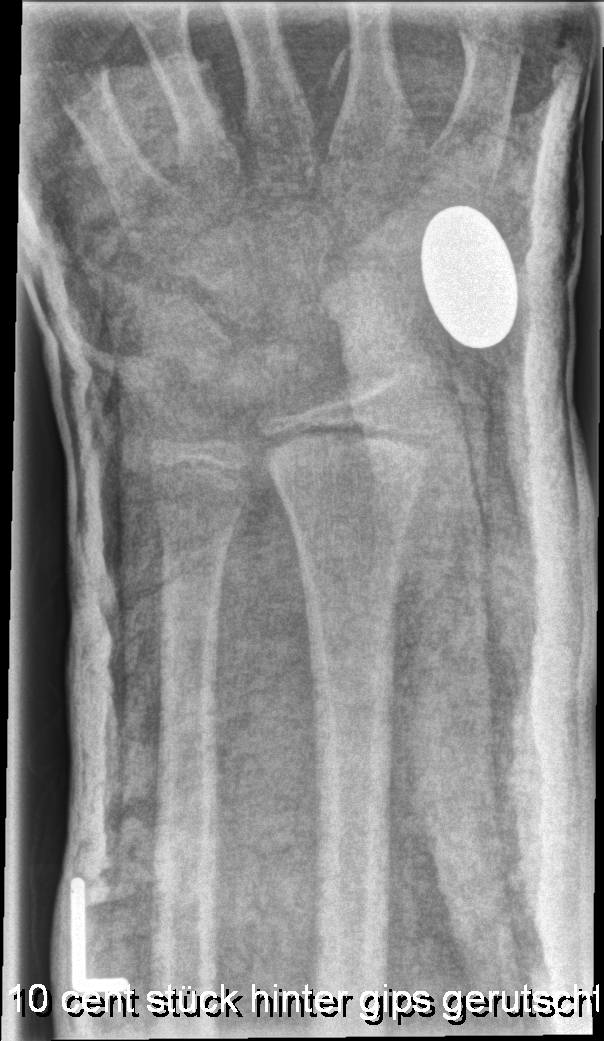

L wrist XR; AP view; 10.7y M; in cast; 604 by 1041 pixels.
(boxes as x1,y1,x2,y2 (top-left / bottom-right, pixel units))
Q: Locate any fractures.
A: Fx identified at bbox(262, 418, 441, 502)
Q: Locate any hardware.
A: Metallic implant — bbox(419, 201, 518, 351)
Q: What is the AO/OTA classification?
A: Fracture classified AO/OTA 23r-E/1